AP projection, R pediatric wrist radiograph, age 14.3 y, boy, follow-up study, cast present.
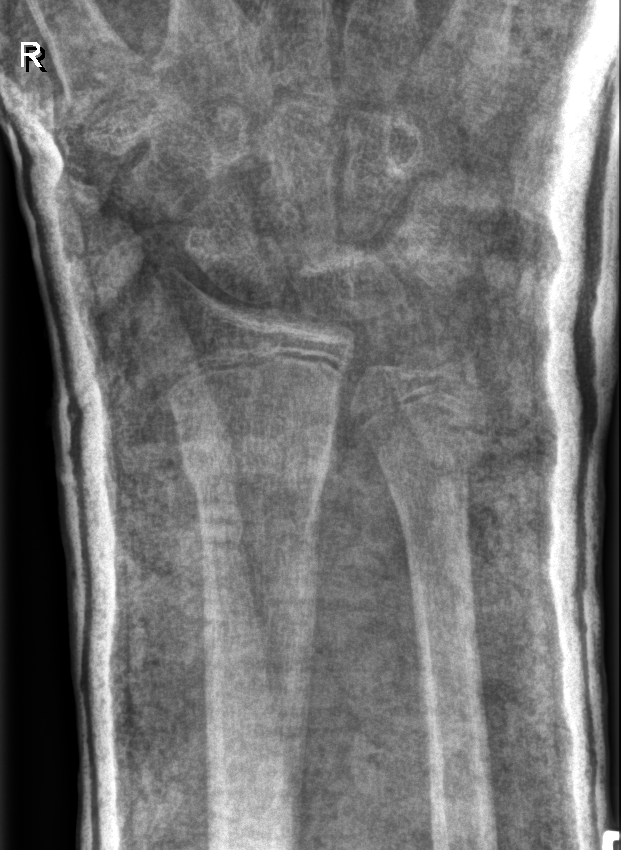 Pixel coordinates, top-left origin, xyxy.
AO/OTA classification: 23r-M/3.1; 23u-E/7.
Fx: (left=180, top=436, right=340, bottom=497).